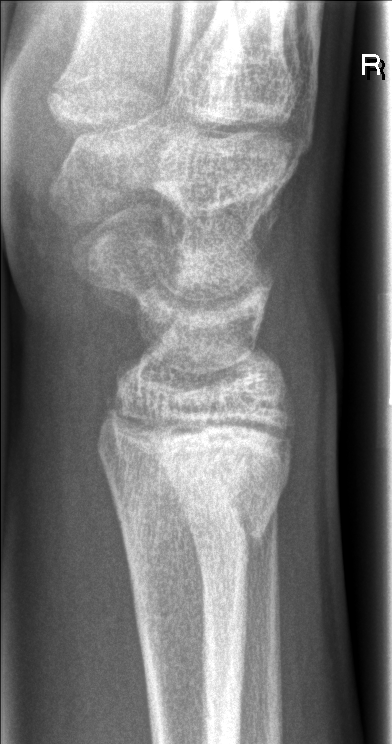 R plain radiograph of the wrist | lateral projection | subsequent exam.
* One bone fracture at <92,408>-<299,558>.
* AO/OTA classification: 23r-E/2.1; 23u-E/7.